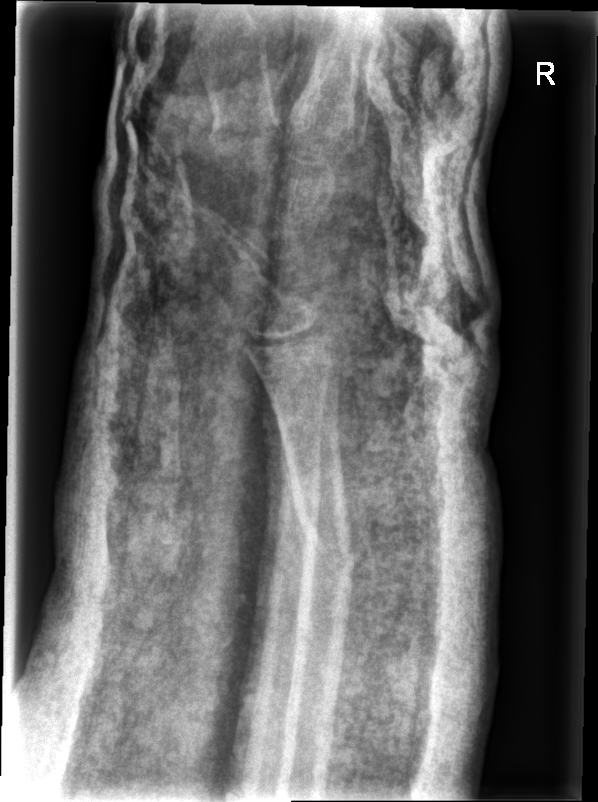
Lateral; Rt wrist X-ray; pediatric patient (female, age 6.3); follow-up; detector: Siemens:
Bone fracture = 1 @ 291 498 363 594
AO/OTA = 22r-D/4.1; 23u-M/2.1